Lat projection; Rt wrist radiograph; 1.3-year-old girl. 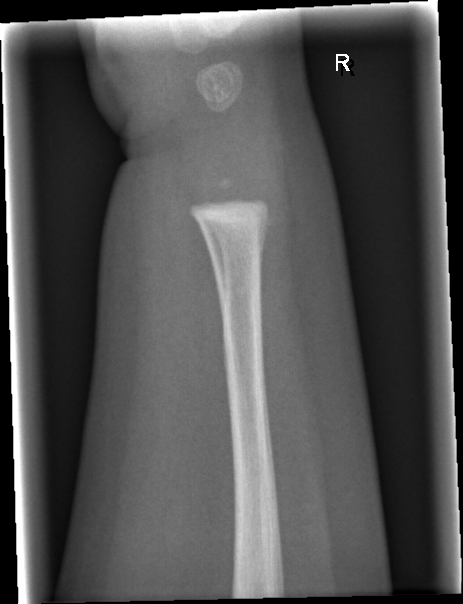
No fracture annotation.